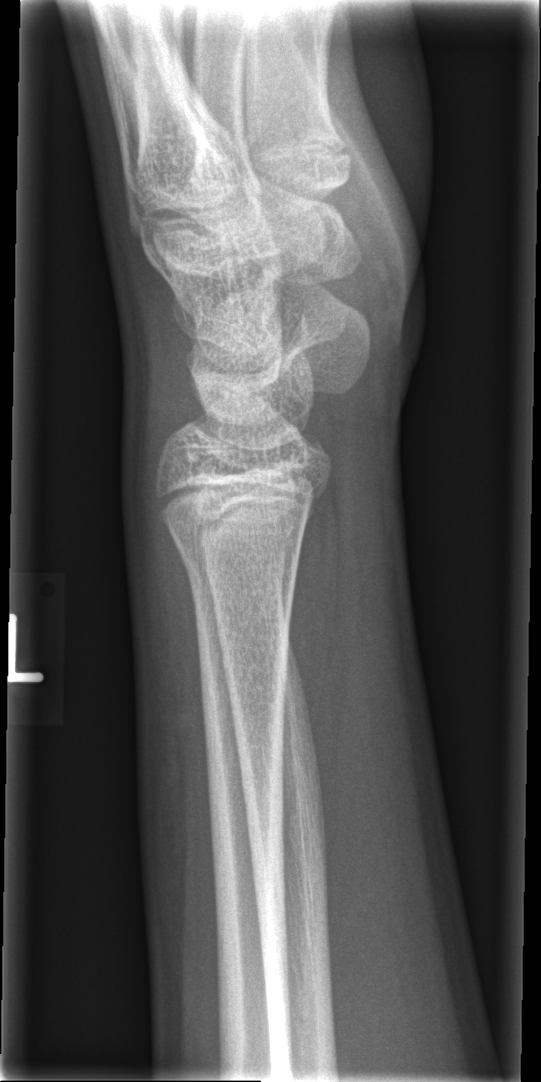

Lat view | left wrist pediatric wrist radiograph | boy, 13.8 yo | image width 77.9 mm.
AO/OTA = 23r-M/2.1
Fracture = 1 @ (167, 519, 304, 609)